PA projection; Lt pediatric wrist radiograph; image size 527x752 — 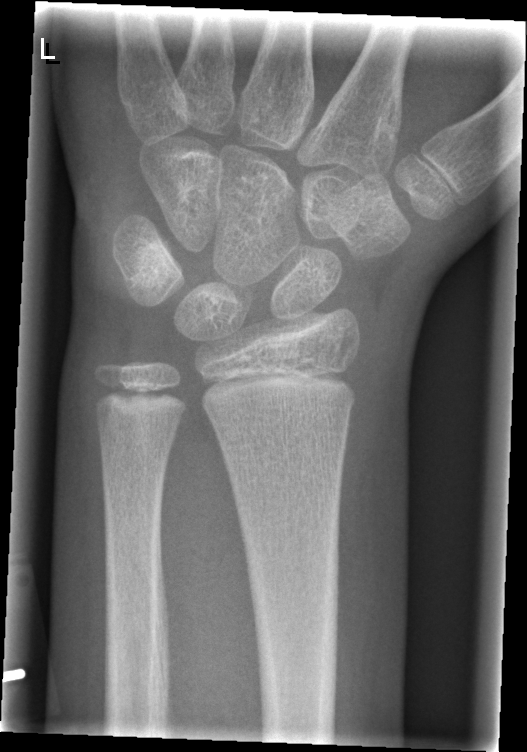

FINDINGS: No fracture bounding box.